Frontal view, L plain radiograph of the wrist, male, 6.3 yo, follow-up, cast in situ:
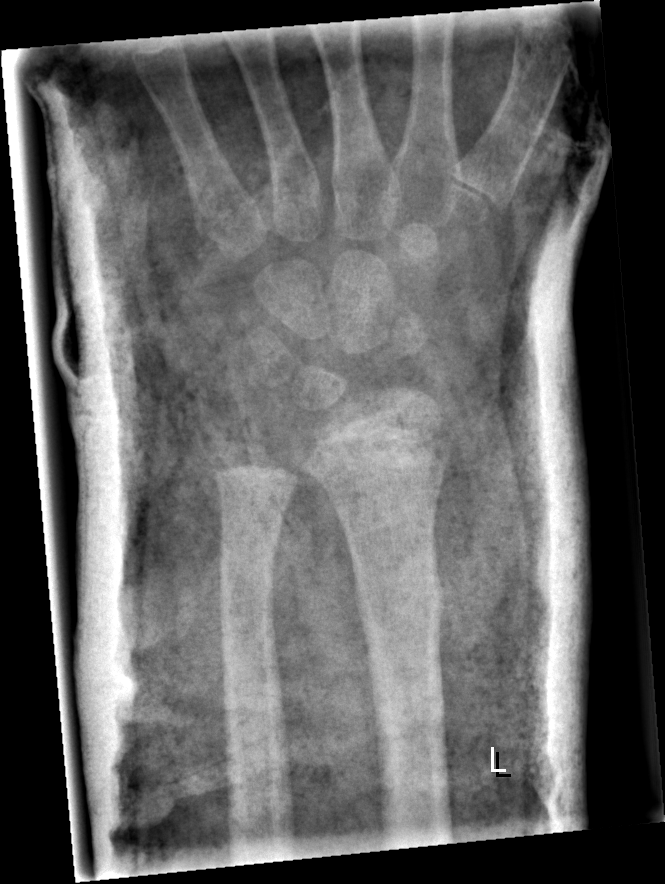

One Fx at [352, 549, 444, 648].